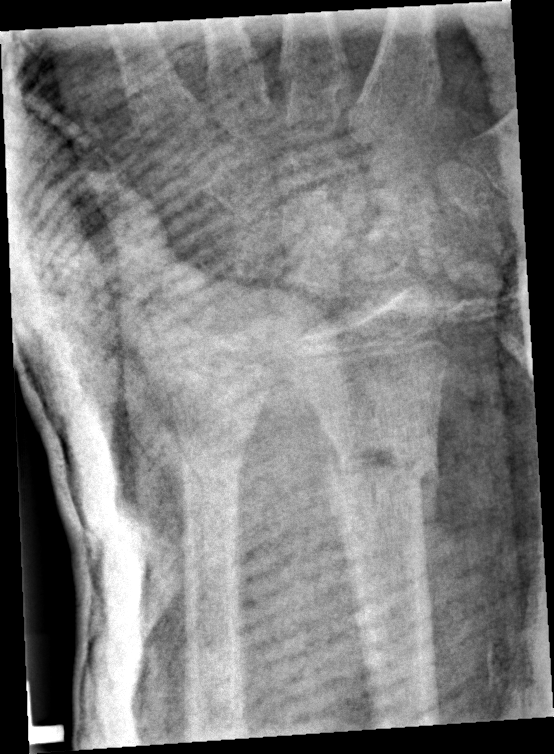
PA/AP projection | Lt wrist plain film | follow-up | cast present:
(boxes as x1,y1,x2,y2 (top-left / bottom-right, pixel units))
Fracture: 1 @ [319, 440, 442, 516]
AO classification: 23r-M/3.1; 23u-M/2.1